PA projection, R wrist X-ray, 8.7-year-old girl, initial study, 563x904:

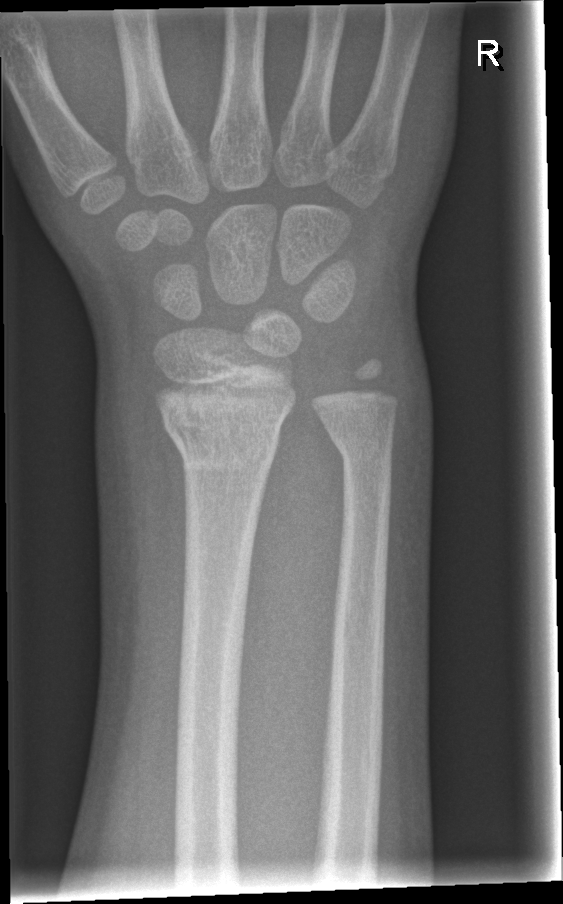 (bounding boxes in image-pixel xyxy)
AO code: 23r-E/2.1; 23u-M/2.1
Fx: (left=161, top=399, right=290, bottom=471); (left=323, top=425, right=399, bottom=465)